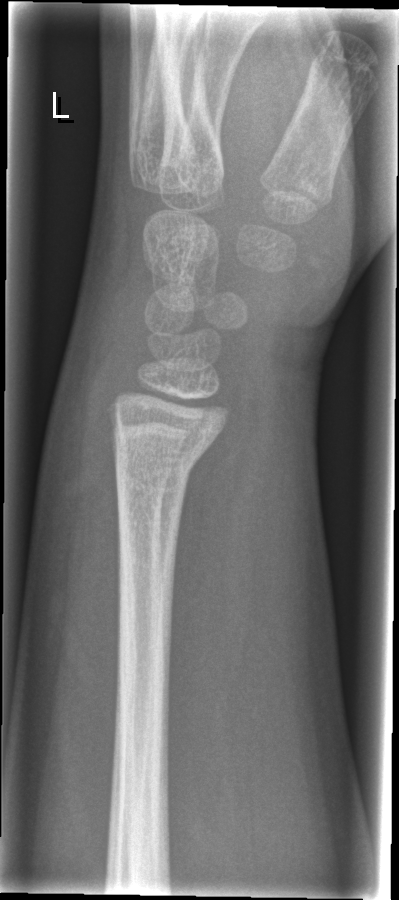 Lat view, left wrist plain radiograph of the wrist, 399 x 900 px.
Bone fracture = 1 @ 112,431,211,504